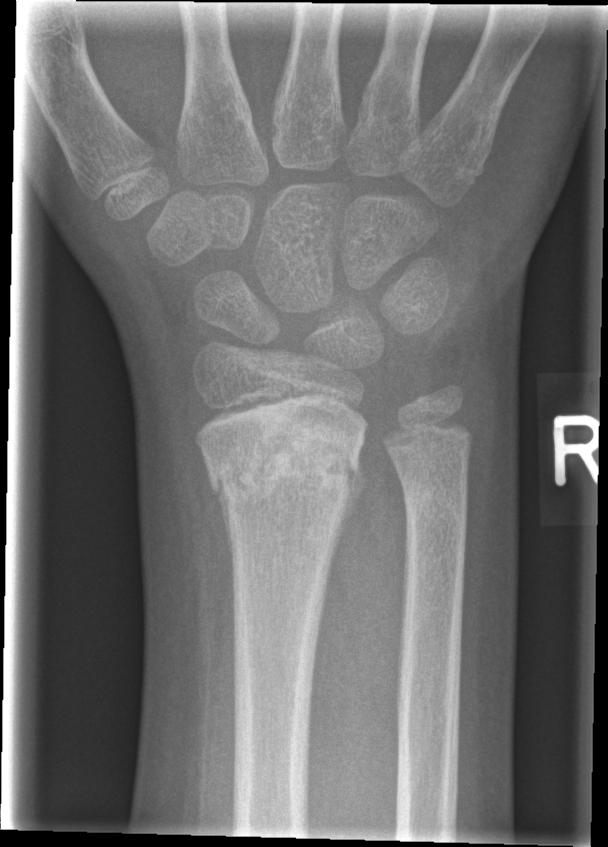 Right wrist radiograph, posteroanterior view, pediatric patient (boy, age 9.2)
Findings: (bounding boxes in image-pixel xyxy) Two fractures at 196,418,371,534
  396,465,472,537. AO code 23r-M/3.1; 23u-M/2.1. Periosteal new bone — 332,446,370,557 | 210,474,233,578. Decreased bone density (osteopenia).